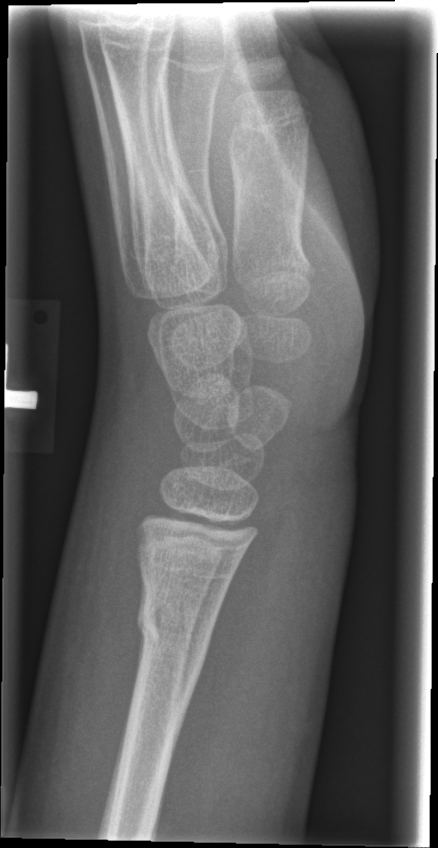 Lat projection, left wrist plain radiograph of the wrist, 7.6y M, index exam —
(coordinates are [x1, y1, x2, y2] in image pixels)
Fracture: 1 @ 133 586 217 669